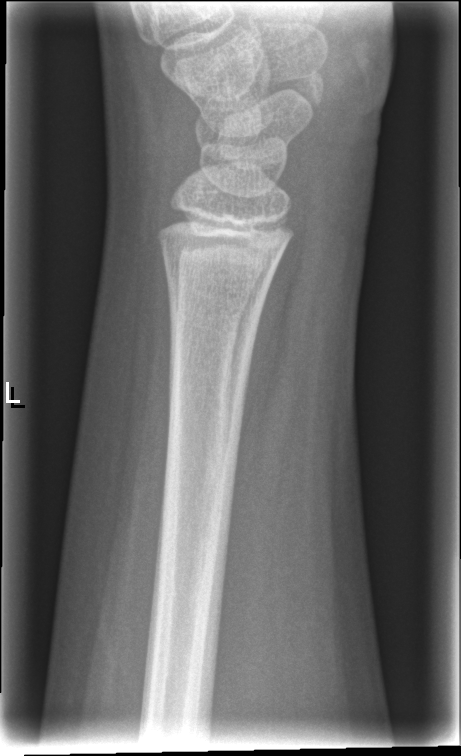 Lt wrist XR; lateral:
No fracture bounding box.